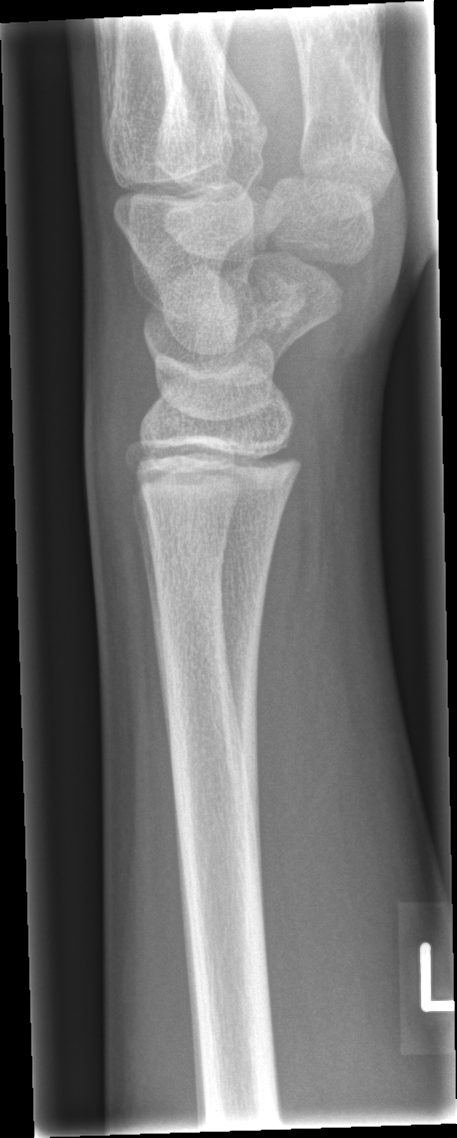
L wrist radiograph · lateral view · boy, 13.4 yo · image width 65.8 mm:
No fracture labeled.